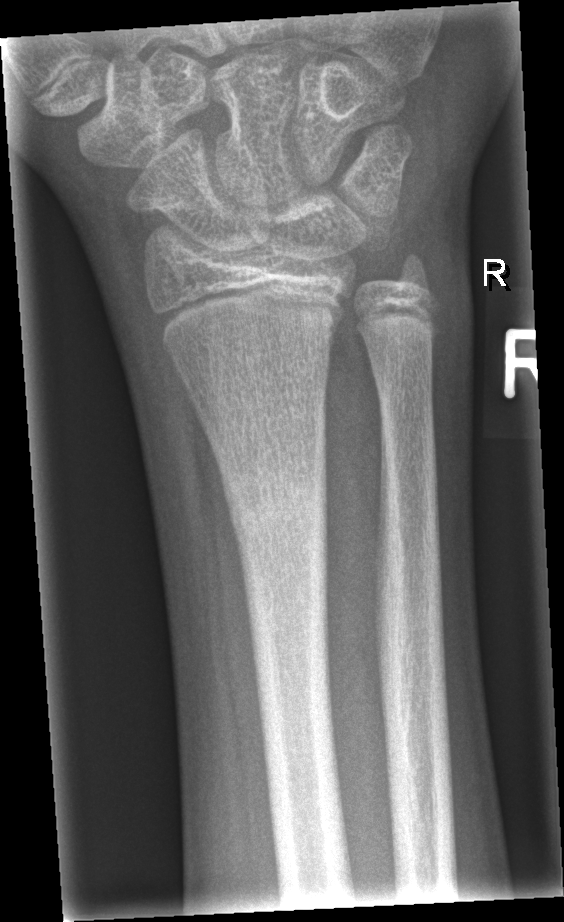

Posteroanterior, right wrist XR, age 12 y, female
# boxes as x1,y1,x2,y2 (top-left / bottom-right, pixel units)
osteopenia: present
fracture: <216,455>-<334,577>